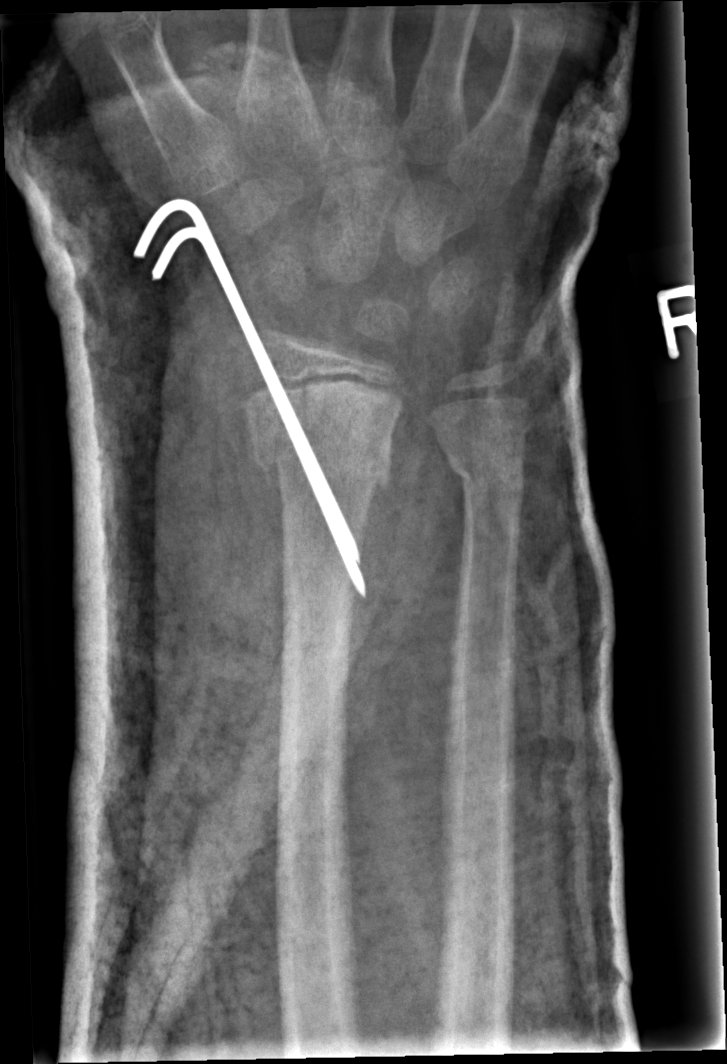 R wrist radiograph | frontal view | age 7.8 y, boy | imaged through cast
metallic hardware: 1 @ 133 198 366 600
Fx: 247 420 400 497 | 443 444 531 496